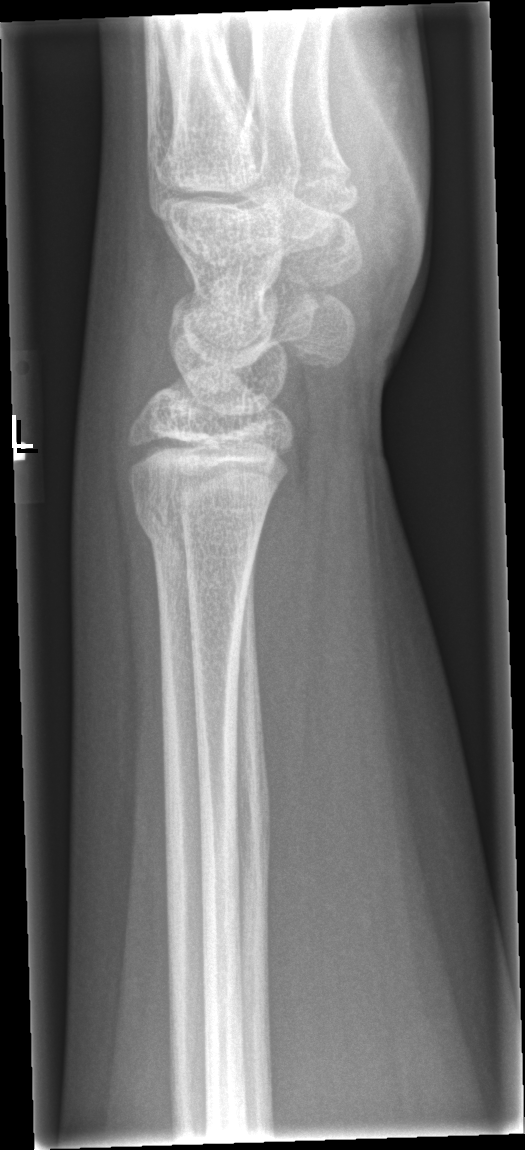
L pediatric wrist radiograph; lateral view; 10.7-year-old female:
Findings: Fracture identified at 127,493,268,568.